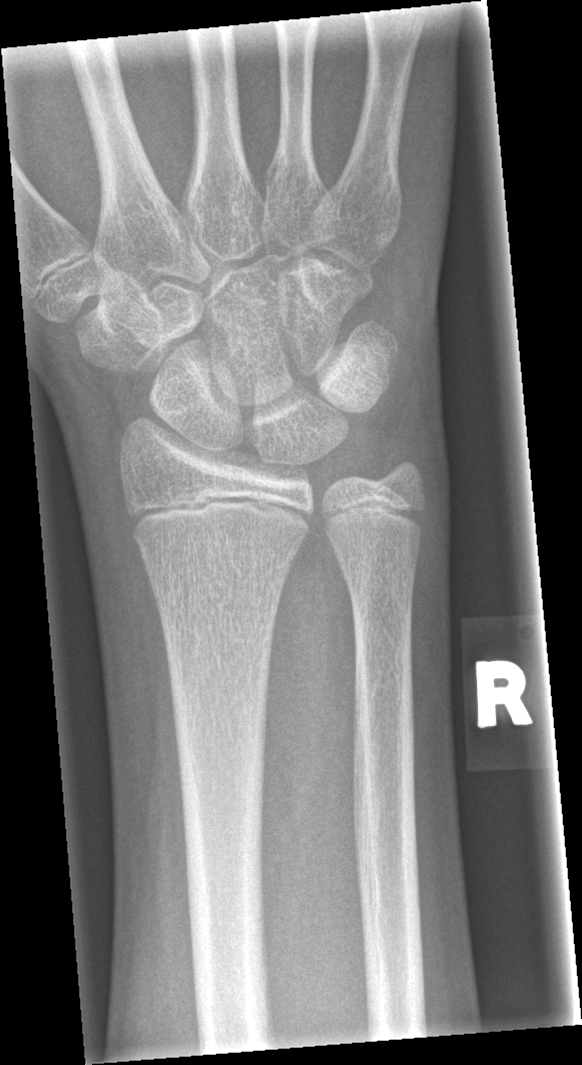

AP view, right wrist plain radiograph of the wrist, 13.8y F, index exam.
- No Fx annotated.